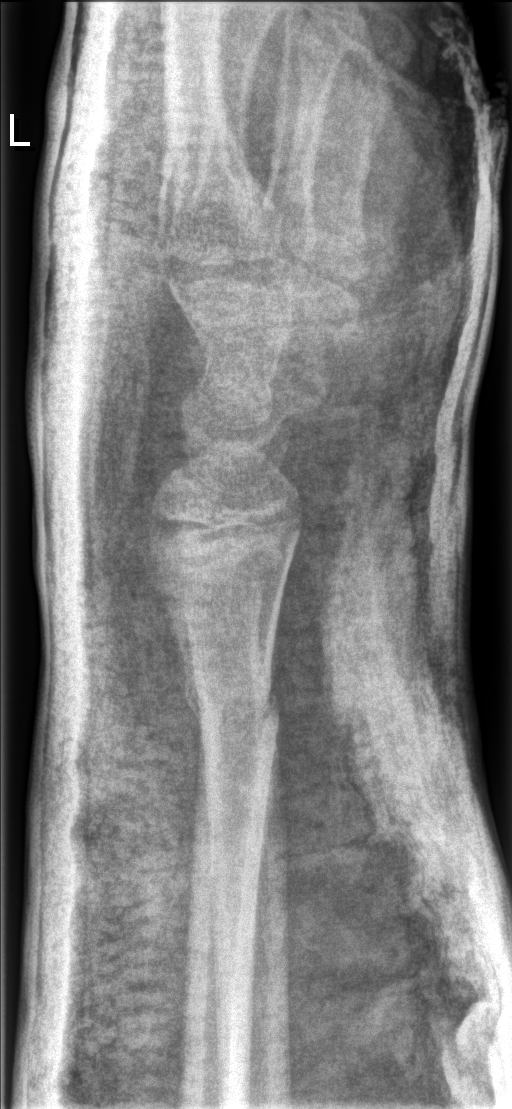 Left wrist pediatric wrist radiograph | lat view | follow-up | in cast | image size 512x1109 —
Findings: (coordinates are [x1, y1, x2, y2] in image pixels) Fracture identified at (left=179, top=662, right=283, bottom=754).